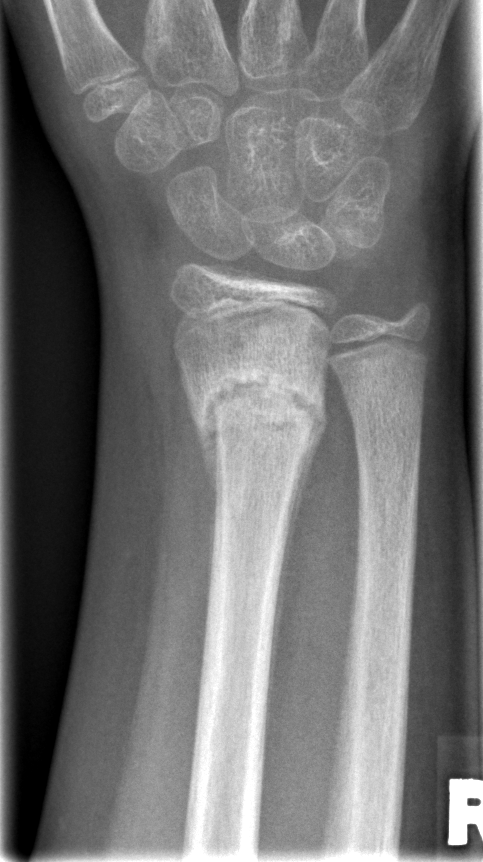
Rt pediatric wrist radiograph | AP view | pediatric patient (girl, age 9.7)
Periosteal new bone identified at 285,397,329,548
  193,419,218,499.
Osteopenic.
AO/OTA classification: 23r-M/3.1.
One fracture at 187,369,333,447.